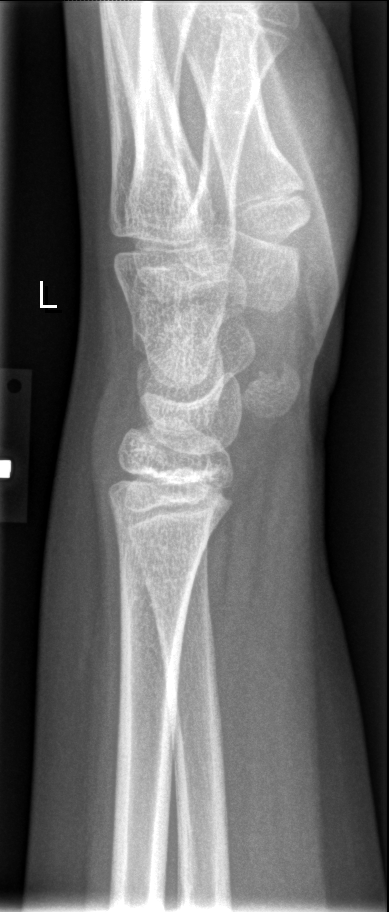

Lat, Lt pediatric wrist radiograph, pediatric patient (female, age 9.9), image width 56.0 mm.
Fx = none labeled